Right wrist plain film | posteroanterior | follow-up | imaged through cast:
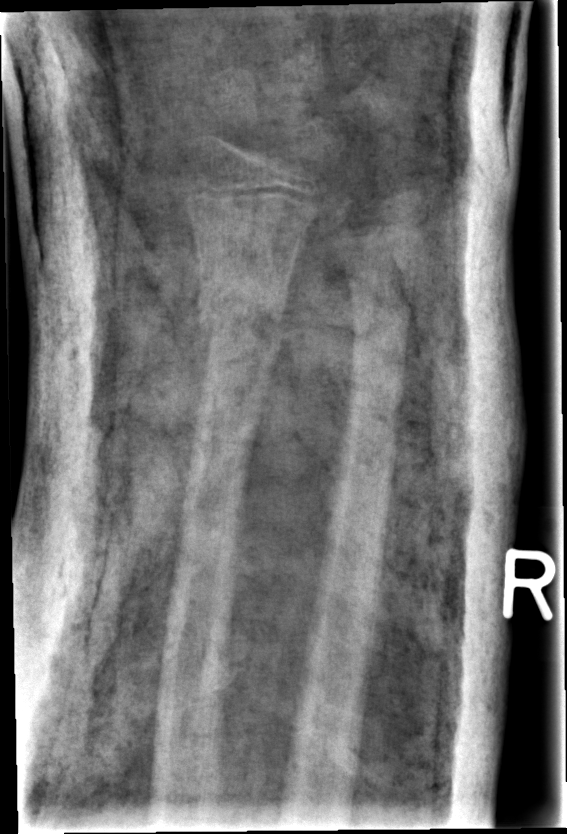

fracture: 1 @ (194, 279, 291, 362)